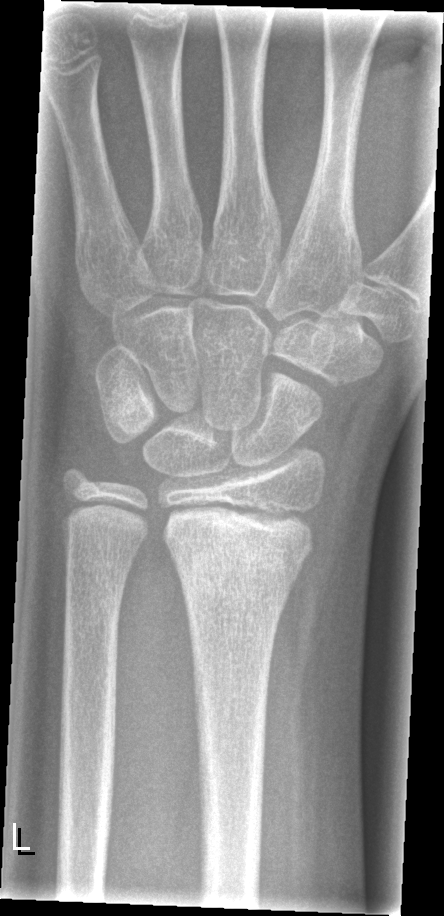
L wrist plain film; PA/AP; 444 by 916 pixels
Q: Fracture present?
A: Fracture identified at [158, 507, 317, 608]
Q: What is the AO/OTA classification?
A: Fracture classified AO/OTA 23r-M/3.1